Frontal, Rt wrist XR, 7.2-year-old girl.

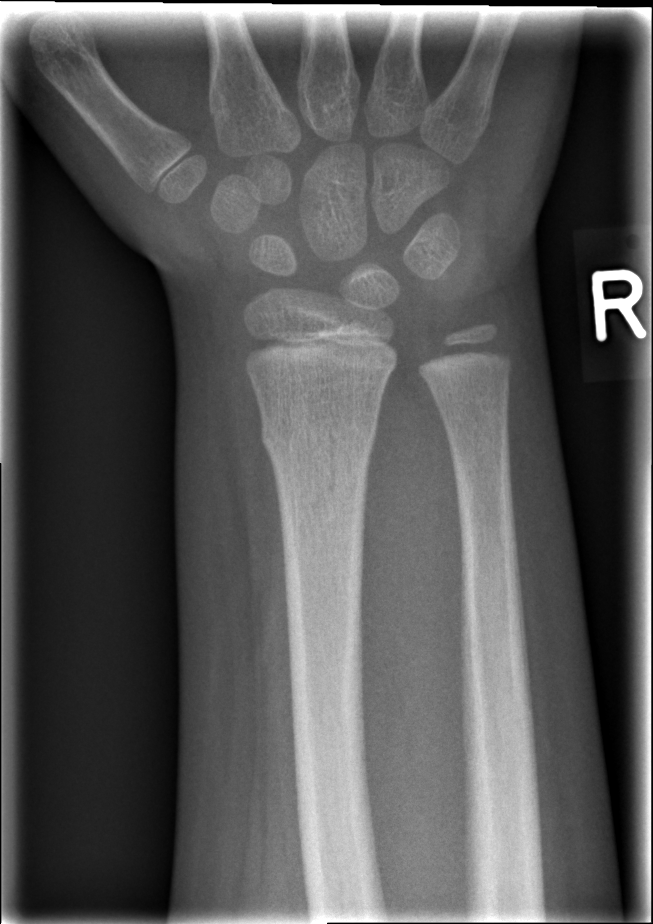 FINDINGS — (coordinates are [x1, y1, x2, y2] in image pixels) AO/OTA classification: 23r-M/2.1. Fx — <257,403>-<380,471>.